Left wrist plain radiograph of the wrist · PA/AP · age 12.2 y, boy · image width 85.5 mm · 594 by 1094 pixels.

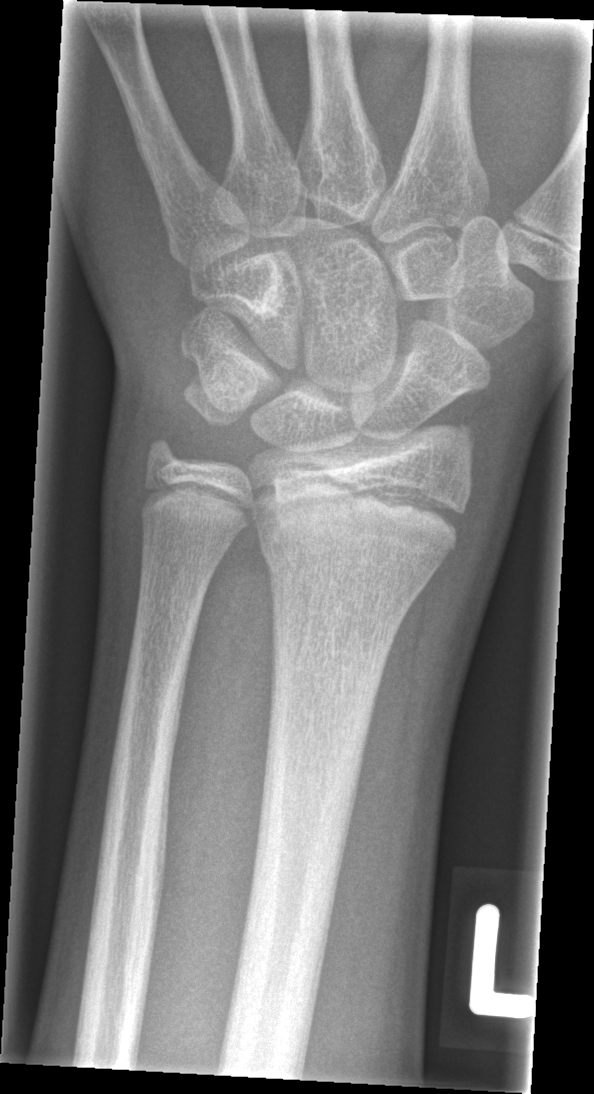
Pixel coordinates, top-left origin, xyxy.
AO code 23r-M/2.1.
Fracture — bbox(253, 511, 459, 585).